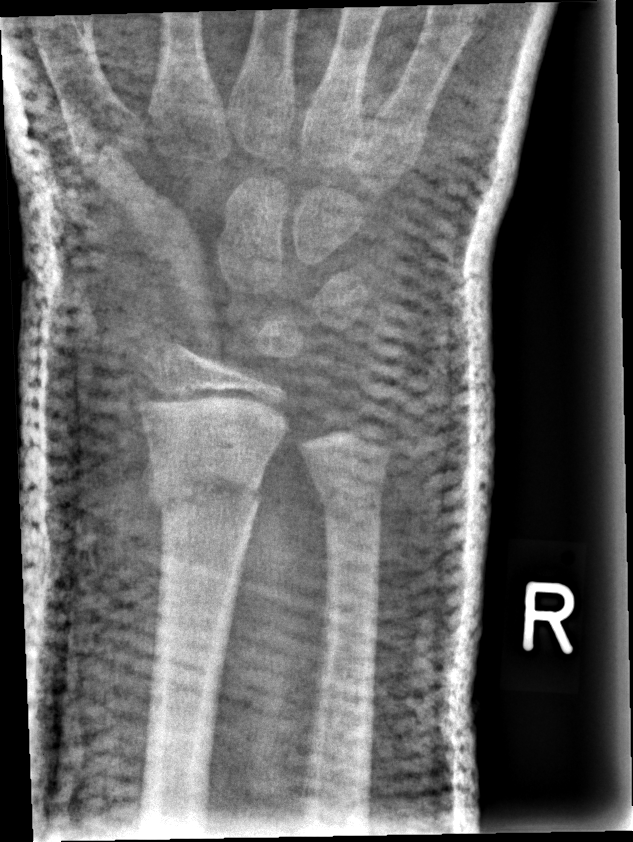 AP · right plain radiograph of the wrist · 8.3-year-old boy · in cast · 91.2 mm image width:
Boxes as x1,y1,x2,y2 (top-left / bottom-right, pixel units). Two fractures at 142,462,265,518; 313,472,387,514. Fracture classified AO/OTA 23-M/3.1.